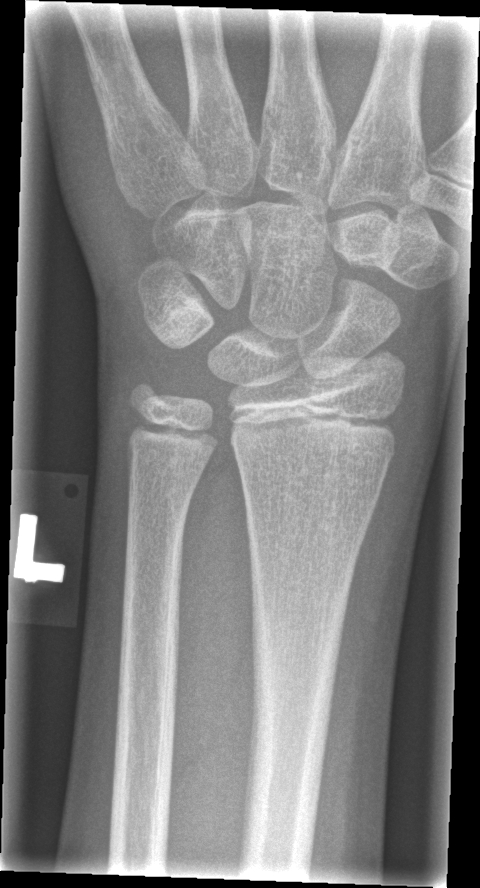 AP view | Lt wrist X-ray —
Q: Fracture present?
A: No fracture labeled